PA/AP; right wrist plain film; 13.9y F; 101.4 mm image width; 704x684. 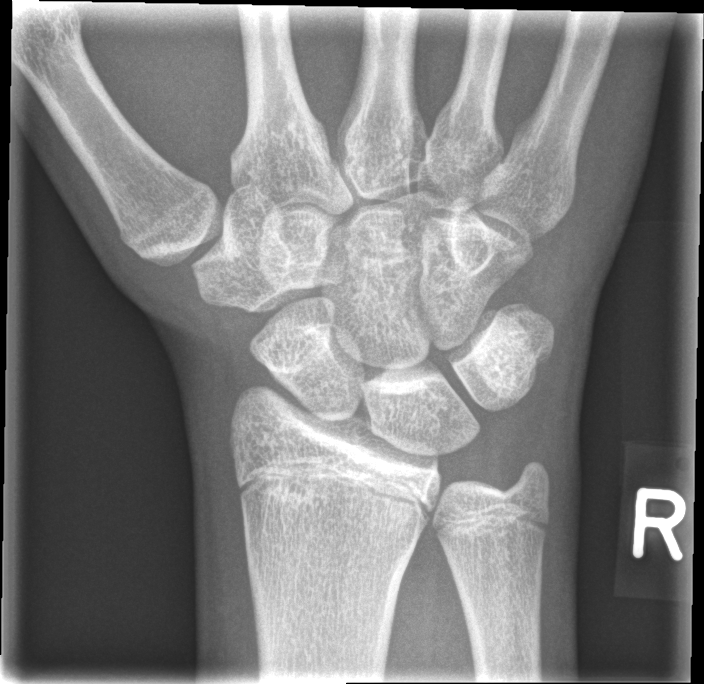

Fracture: none labeled.